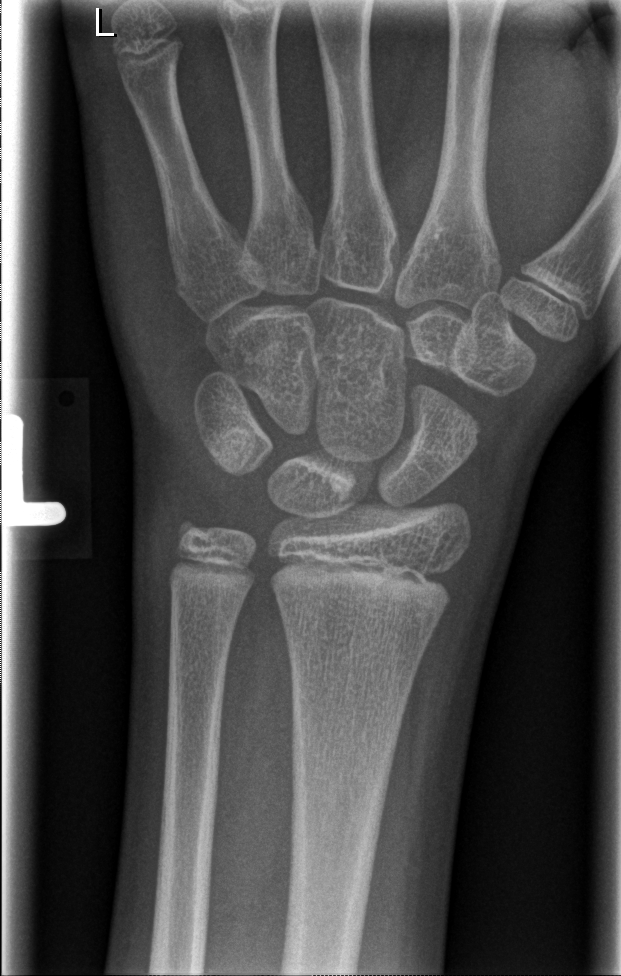 PA view; left wrist plain film; boy, 12.9 yo; 89.4 mm image width —
fracture = none labeled